Right wrist plain film · PA:

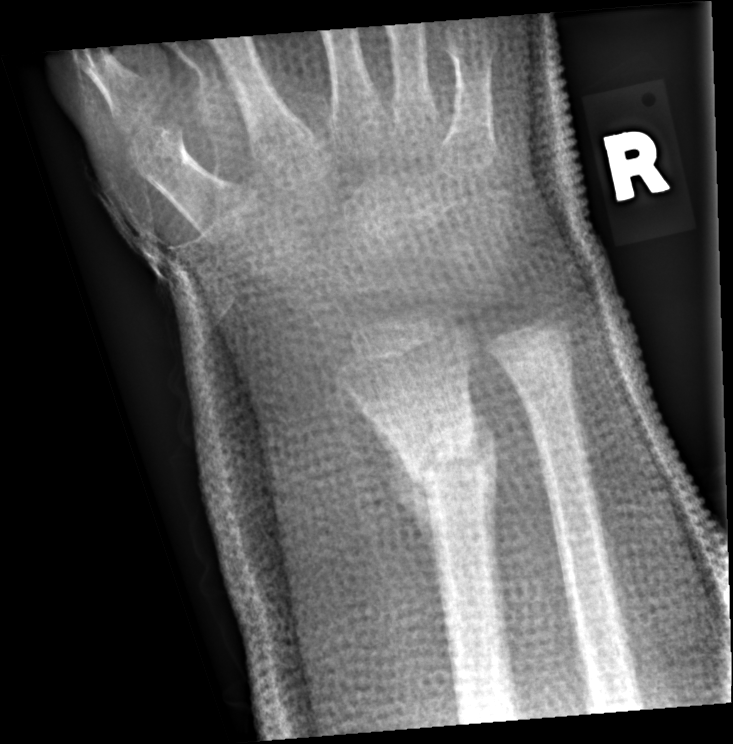 Boxes as x1,y1,x2,y2 (top-left / bottom-right, pixel units). Bone fracture: bbox(406, 412, 498, 497).